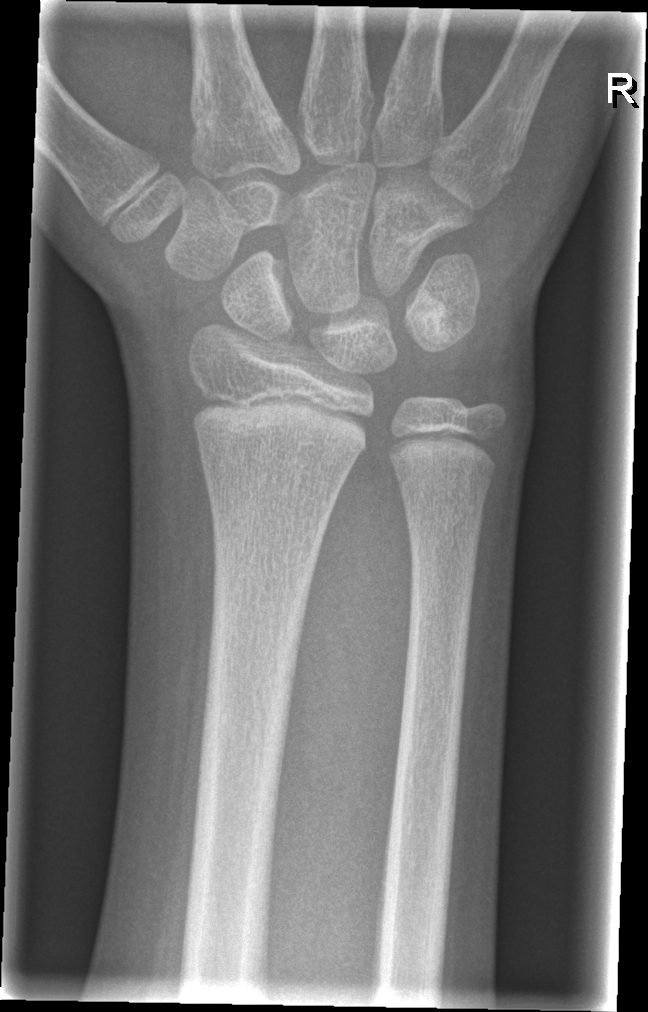
Right wrist X-ray; posteroanterior; index exam:
• No fracture annotation.